PA/AP view · left plain radiograph of the wrist · index exam · 69.0 mm image width · 479x758 —

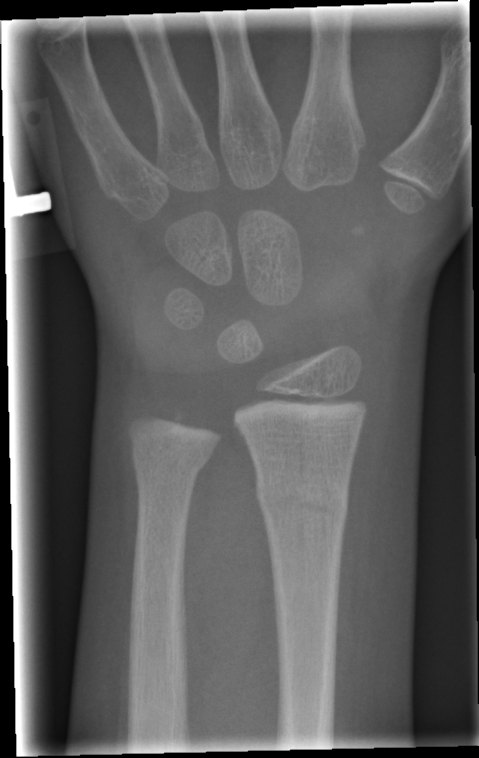 Coordinates are [x1, y1, x2, y2] in image pixels. Two Fx at <254,467>-<350,529>, <127,442>-<214,483>.